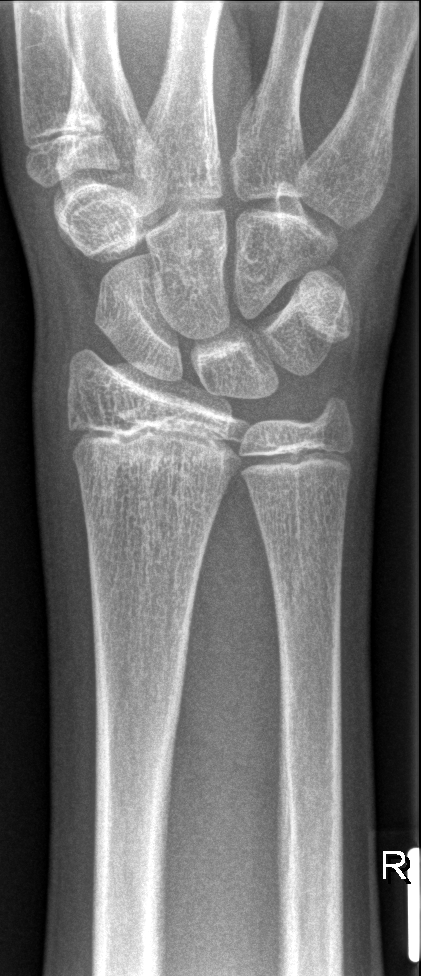 Right wrist XR | posteroanterior | 13.6y F | Siemens:
* No fracture bounding box.